AP · left wrist plain film · 94.2 mm image width.

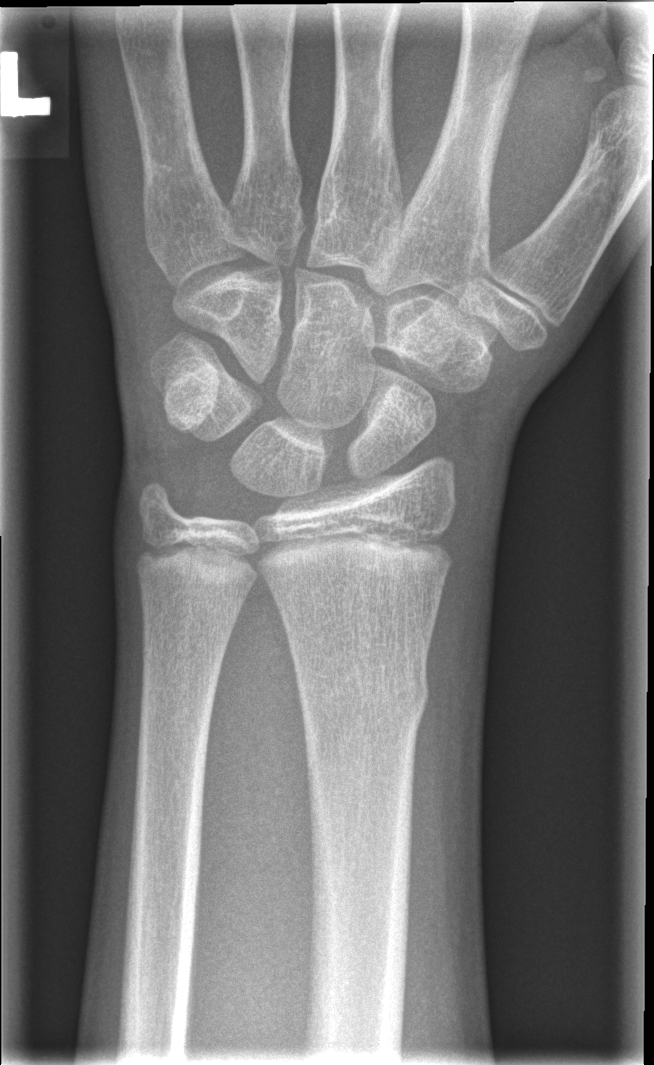
AO/OTA classification: 23r-M/2.1.
Fracture: [289, 651, 436, 731].